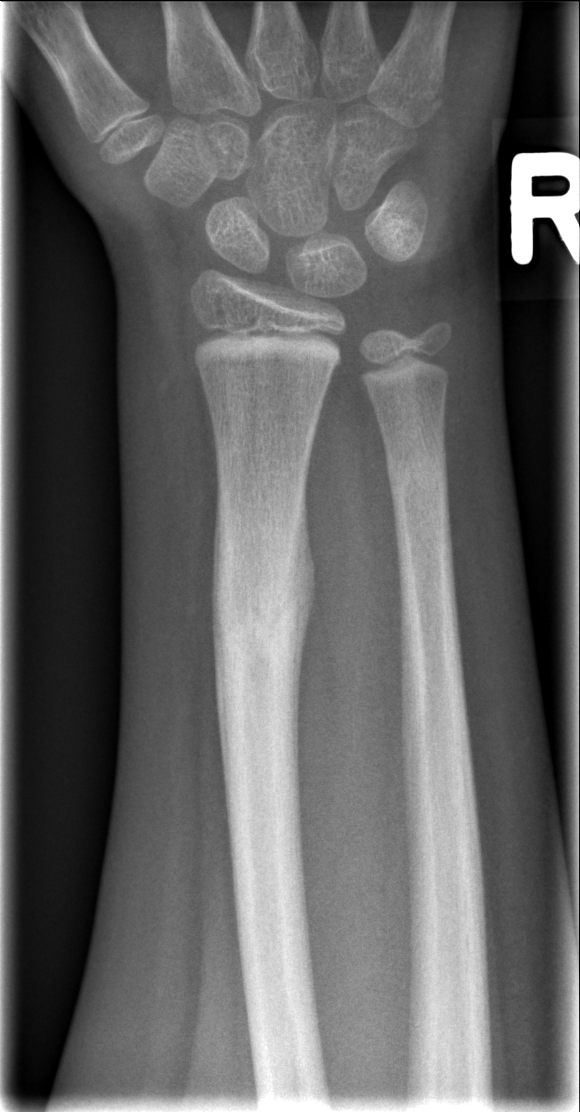 Frontal view · right wrist plain radiograph of the wrist · pediatric patient (female, age 6.9) · subsequent exam · 580 by 1112 pixels:
FINDINGS — (bounding boxes in image-pixel xyxy) Two Fx at bbox(209, 495, 322, 733); bbox(380, 441, 452, 500). AO/OTA classification: 22r-D/2.1; 23u-M/2.1.